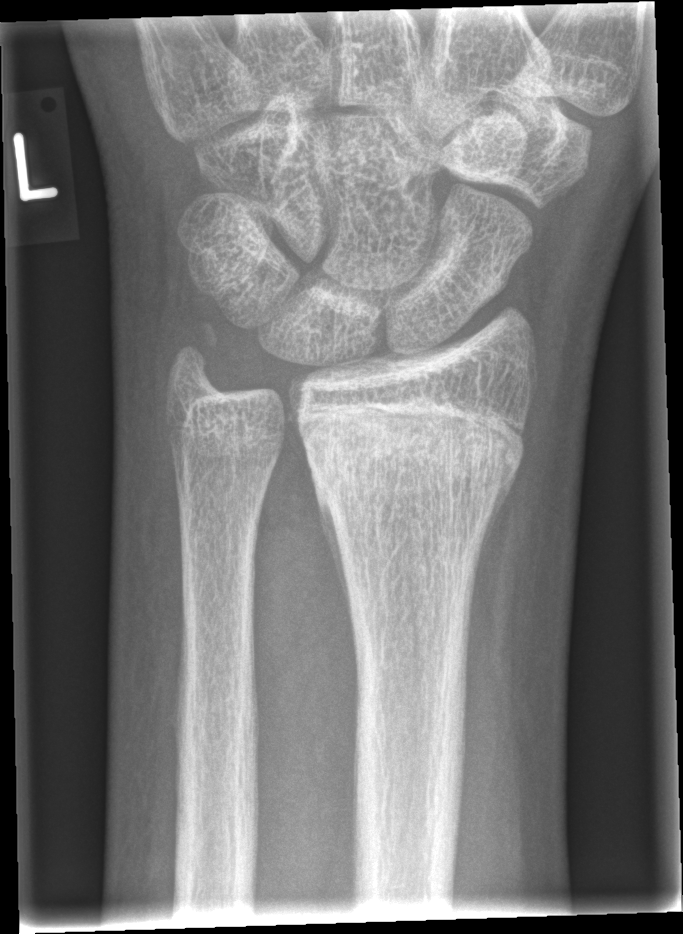

PA/AP, left wrist plain radiograph of the wrist, pediatric patient (boy, age 16.3).
Pixel coordinates, top-left origin, xyxy.
Fracture classified AO/OTA 23r-M/2.1; 23u-E/7.
Fx — (left=303, top=413, right=528, bottom=499); (left=158, top=316, right=231, bottom=410).
Periosteal new bone: (left=307, top=459, right=356, bottom=638) (left=469, top=452, right=520, bottom=605).
Osteopenic.